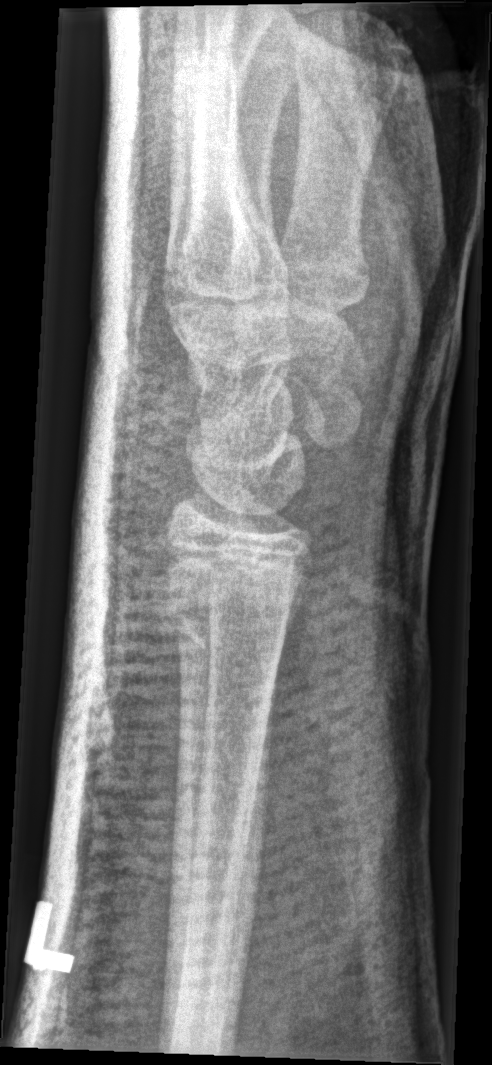
Lateral; Lt wrist plain film; pediatric patient (girl, age 12.5):
• Coordinates are [x1, y1, x2, y2] in image pixels.
• AO/OTA classification: 23r-M/2.1.
• Fracture — bbox(161, 564, 311, 653).